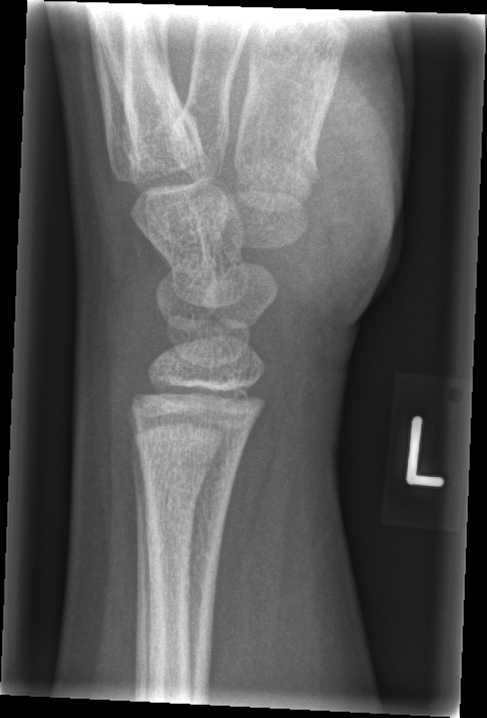
Left wrist X-ray · lateral projection · presentation radiograph:
• Fx: none.